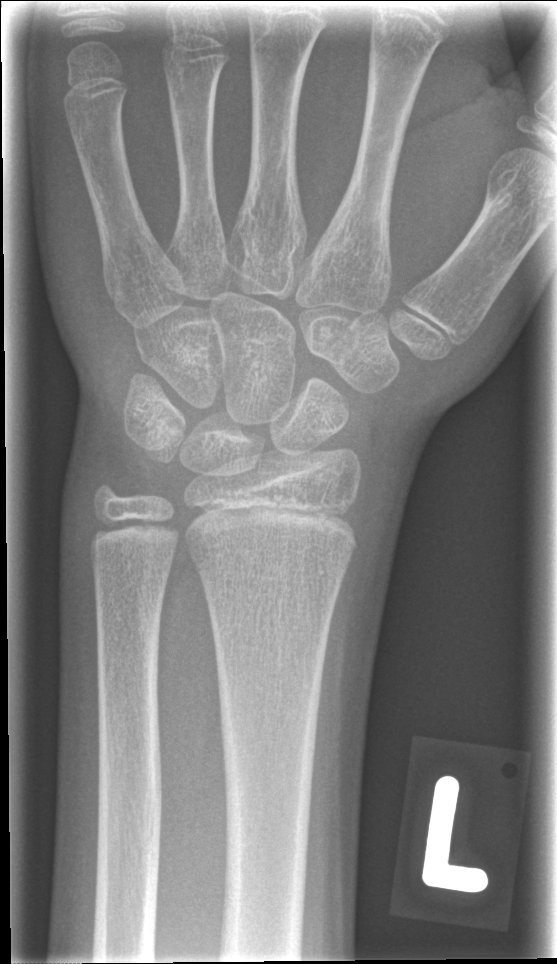 PA, left wrist X-ray, pediatric patient (female, age 9.7), presentation radiograph:
FINDINGS — Fracture: none labeled.